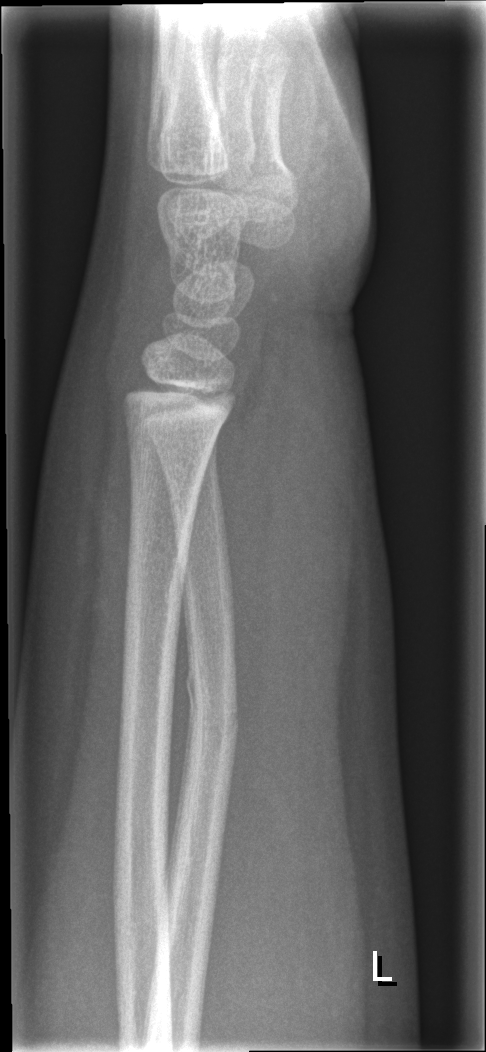

Lat view | Lt pediatric wrist radiograph | girl, 6.2 yo —
Bounding boxes in image-pixel xyxy.
Bone fracture — (left=185, top=665, right=241, bottom=746).
Fracture classified AO/OTA 22r-D/2.1.